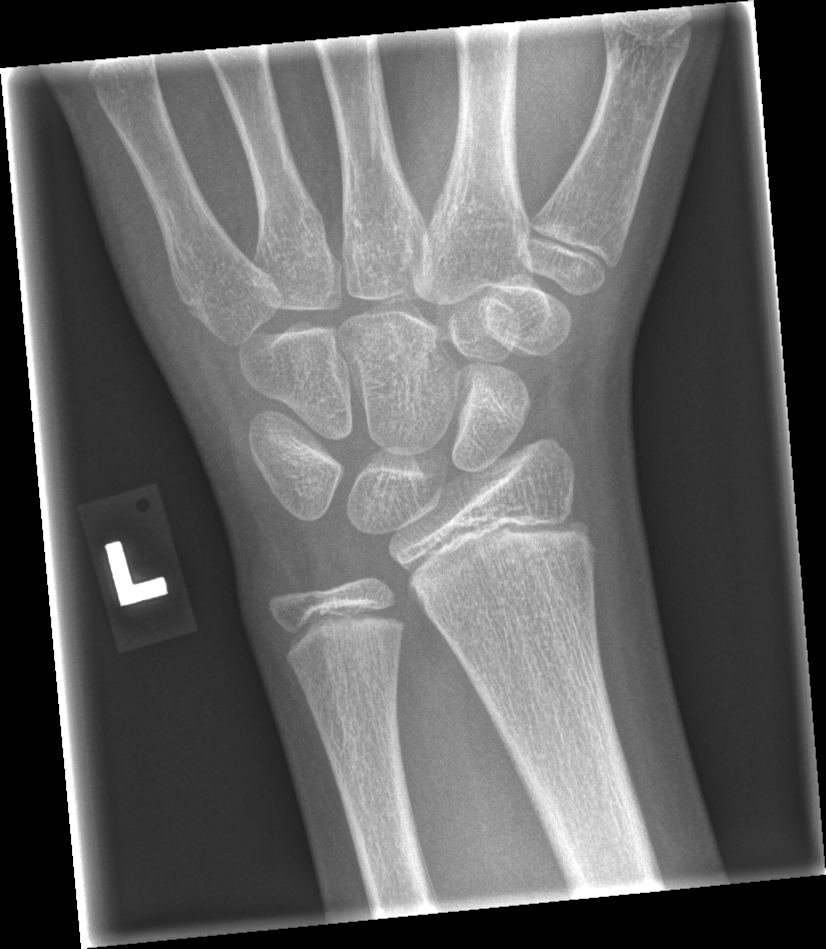 AP projection · Lt pediatric wrist radiograph · image width 118.9 mm —
Findings: No fracture annotation.